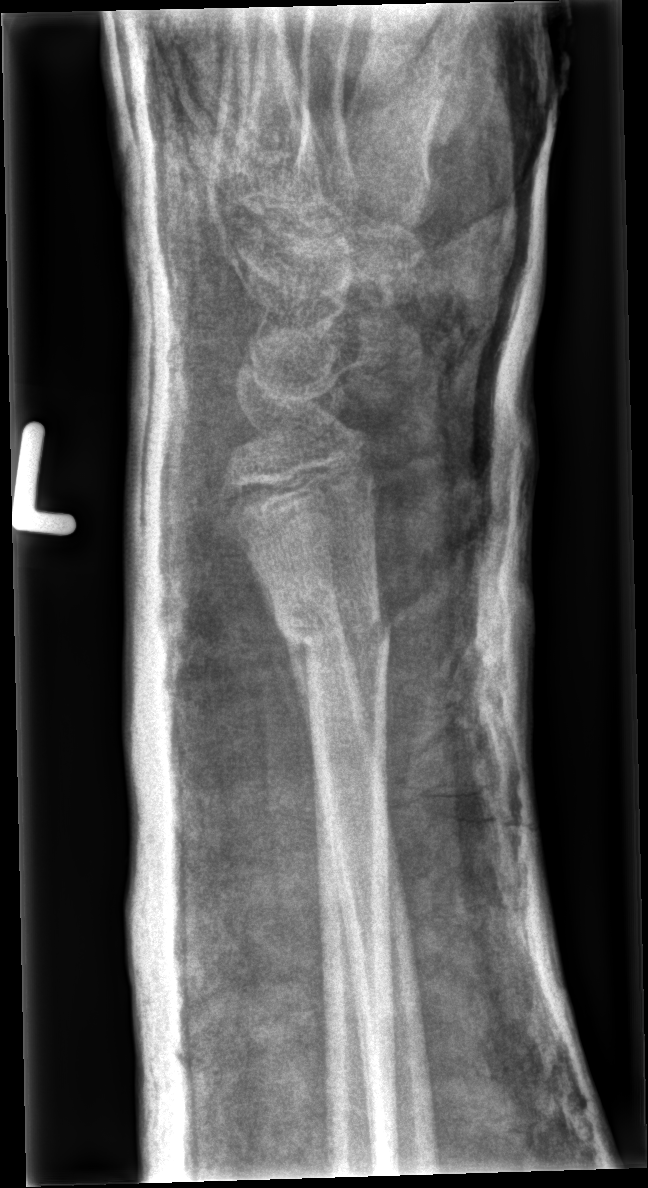
L wrist XR, lat projection, age 13.3 y, male, subsequent exam, cast present
One bone fracture at 271 587 394 660.